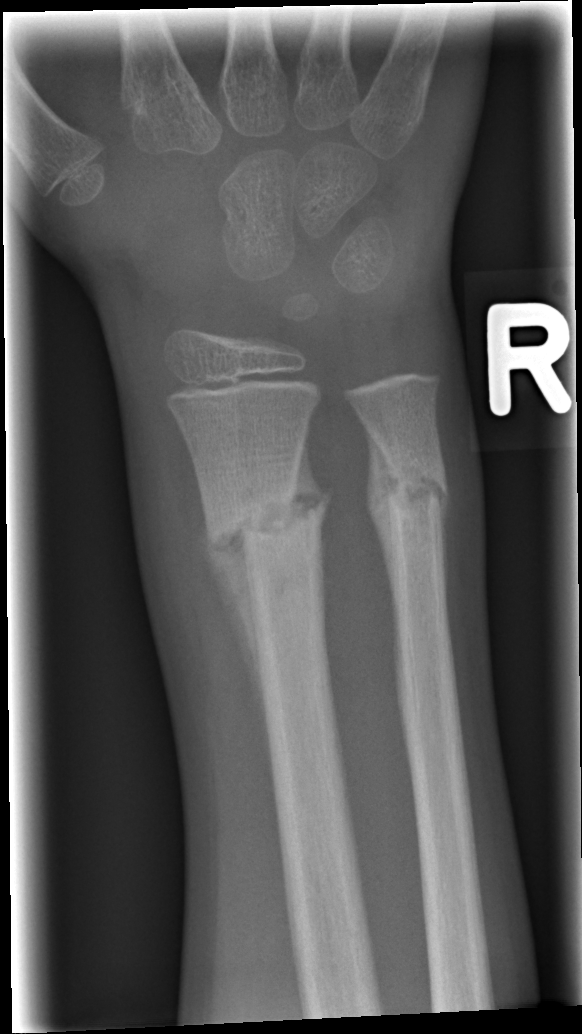
PA/AP projection; right wrist X-ray; age 6.6 y, male; subsequent exam; acquired on Siemens
Fracture: 2 @ [196, 476, 335, 576]; [381, 455, 451, 522]
AO code: 23-M/3.1
Periosteal new bone: 4 @ [196, 494, 271, 769]; [359, 414, 398, 616]; [291, 412, 329, 512]; [436, 483, 451, 598]